Lateral projection | Lt wrist radiograph | detector: Siemens | 560x1030

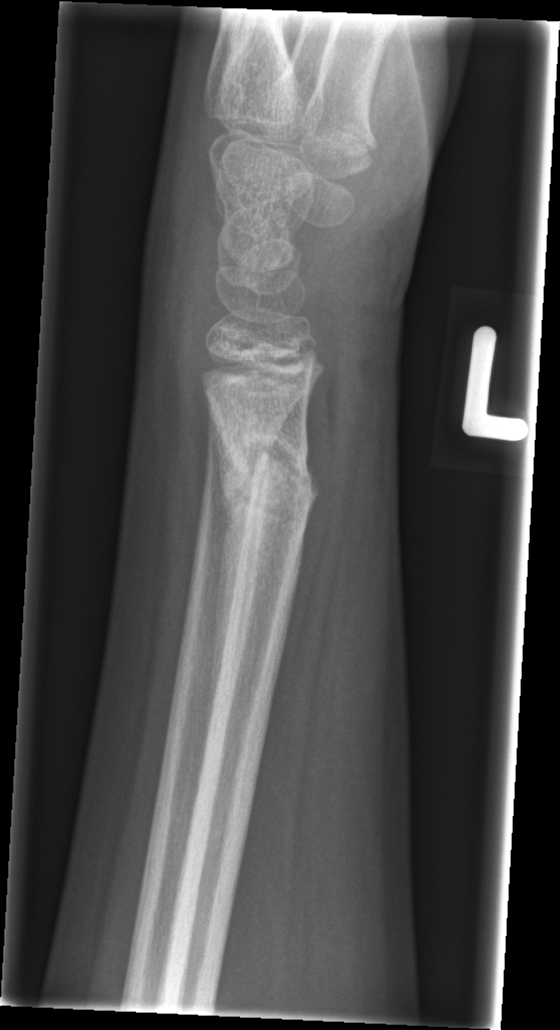
FINDINGS: (coordinates are [x1, y1, x2, y2] in image pixels) Periosteal thickening identified at <201,404>-<253,775>. AO code 23r-M/3.1. One fracture at <217,426>-<317,527>. Decreased bone density (osteopenia).